Posteroanterior projection · right wrist XR · 8.8-year-old female.

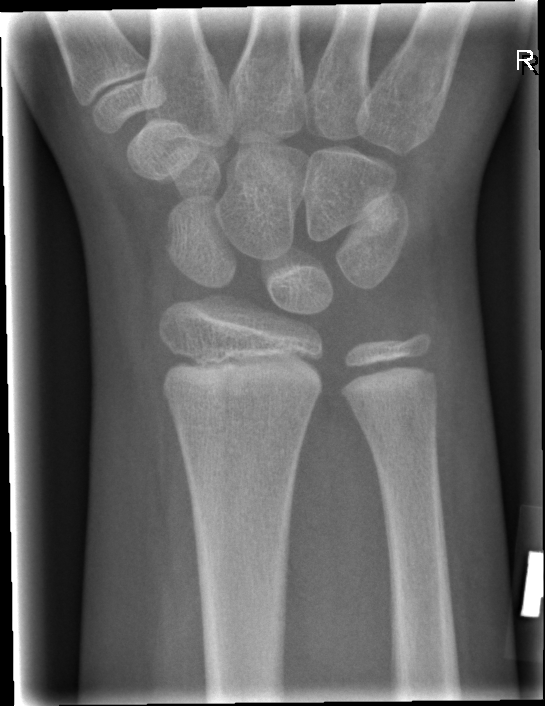

Bone fracture: none labeled